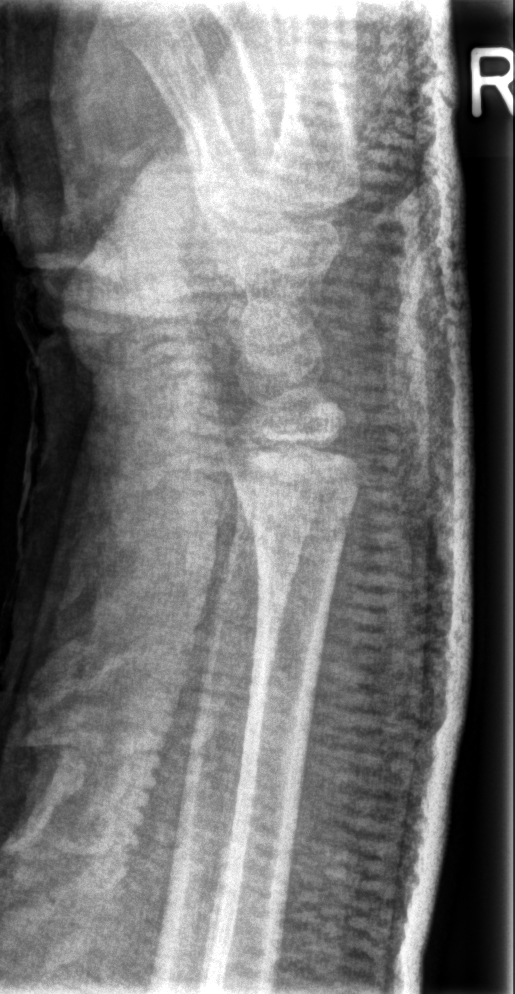
Lateral view, right pediatric wrist radiograph, 9.2-year-old male, image size 515x994:
Boxes as x1,y1,x2,y2 (top-left / bottom-right, pixel units). One bone fracture at (234, 486, 352, 557).